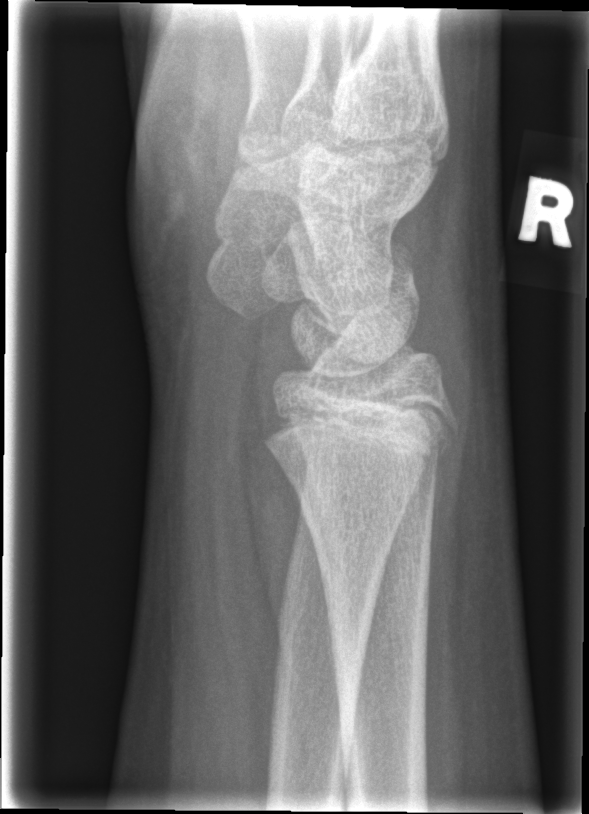
Lat | right wrist X-ray | pediatric patient (boy, age 16.1) | image size 589x814:
Q: Locate any fractures.
A: Fracture — 252,391,463,480